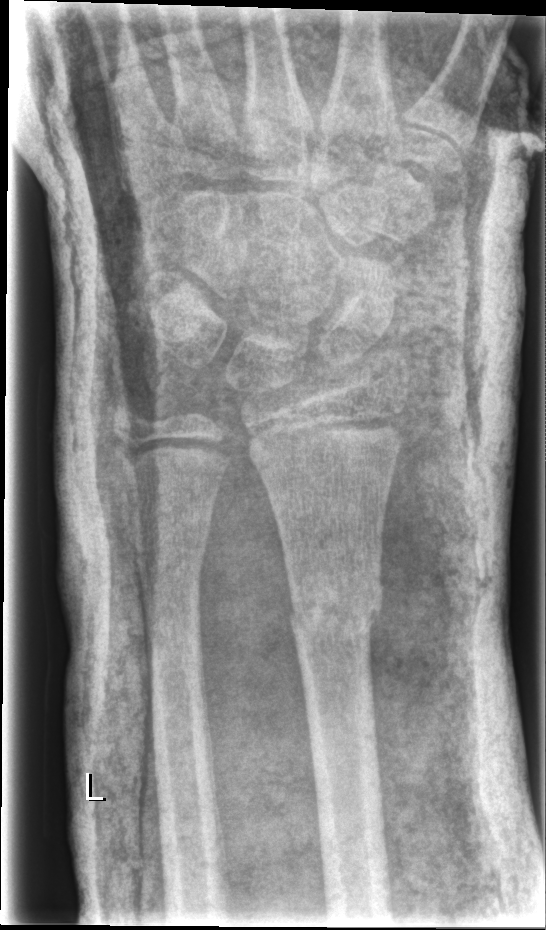

PA projection | Lt plain radiograph of the wrist | 9.1-year-old girl | imaged through cast
Two bone fractures at 285,567,386,650 | 130,506,216,578.